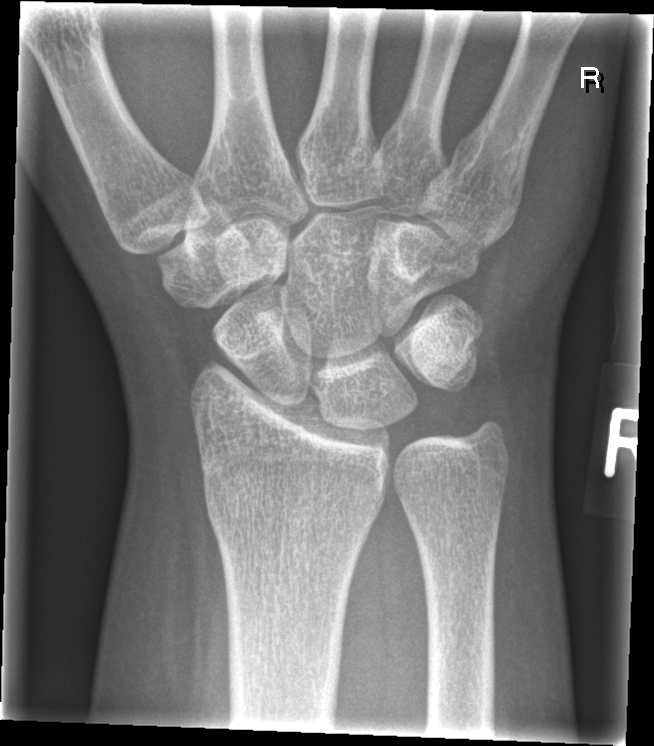

Rt wrist XR · PA/AP view
No fracture bounding box.